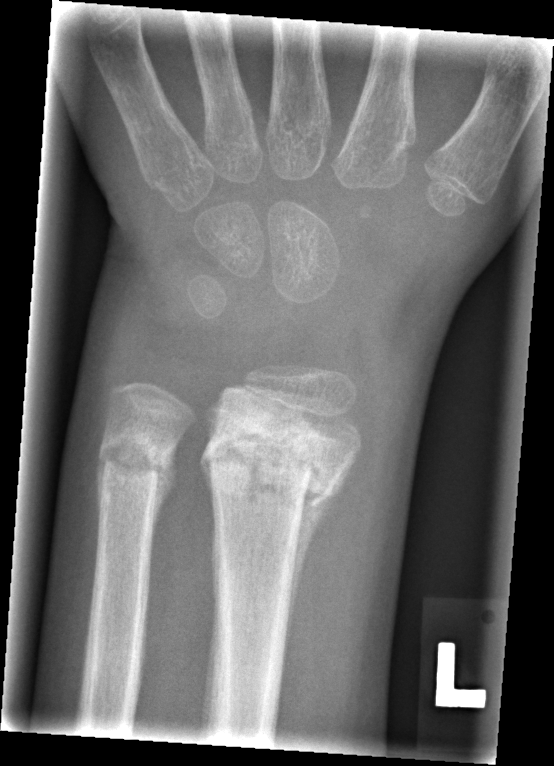
PA/AP projection | left wrist pediatric wrist radiograph
# boxes as x1,y1,x2,y2 (top-left / bottom-right, pixel units)
periostealreaction: 3 @ (left=282, top=455, right=356, bottom=656), (left=149, top=435, right=179, bottom=573), (left=94, top=450, right=106, bottom=534)
fracture: (left=197, top=411, right=357, bottom=513), (left=93, top=426, right=180, bottom=508)
ao: 23-M/3.1